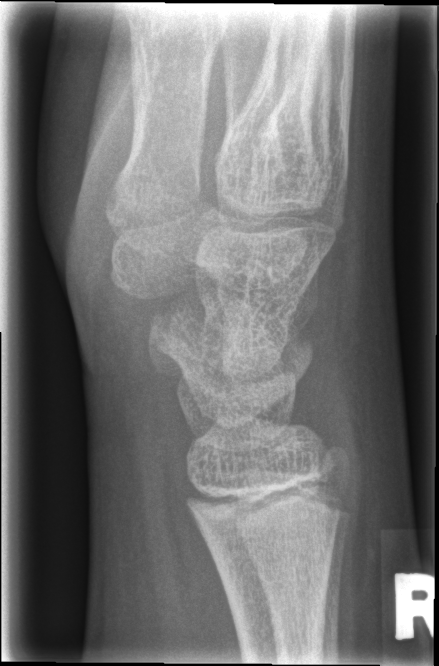

Lat projection | R wrist plain film | age 11.4 y, male | image size 439x666:
No Fx annotated.